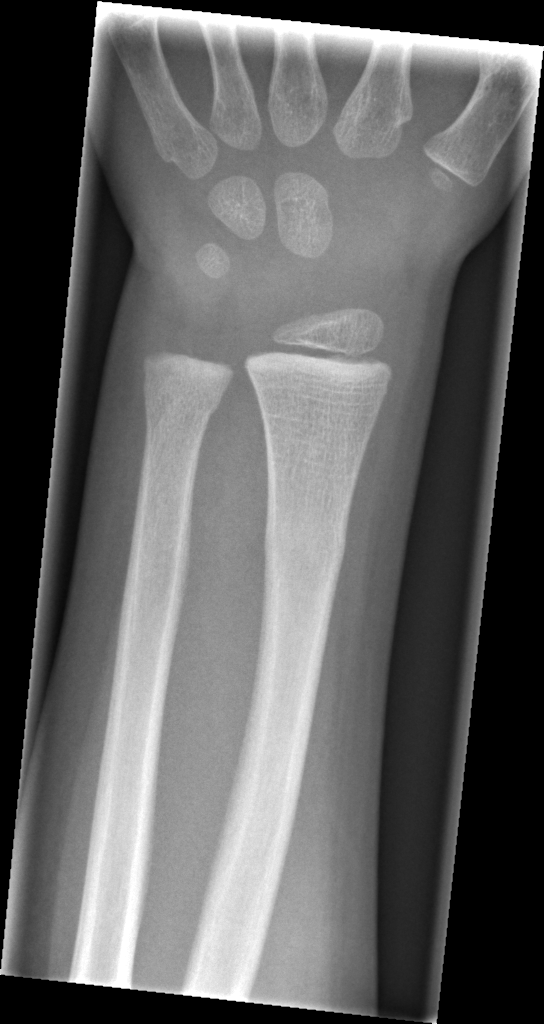 Left wrist XR | PA/AP view | 4.4-year-old male | 544 x 1024 px:
(bounding boxes in image-pixel xyxy)
AO code: 23-M/2.1
fracture: 2 @ <260,510>-<350,577>, <139,379>-<220,427>